Right wrist plain film; lat; subsequent exam; cast present; Siemens; 533 by 1124 pixels:
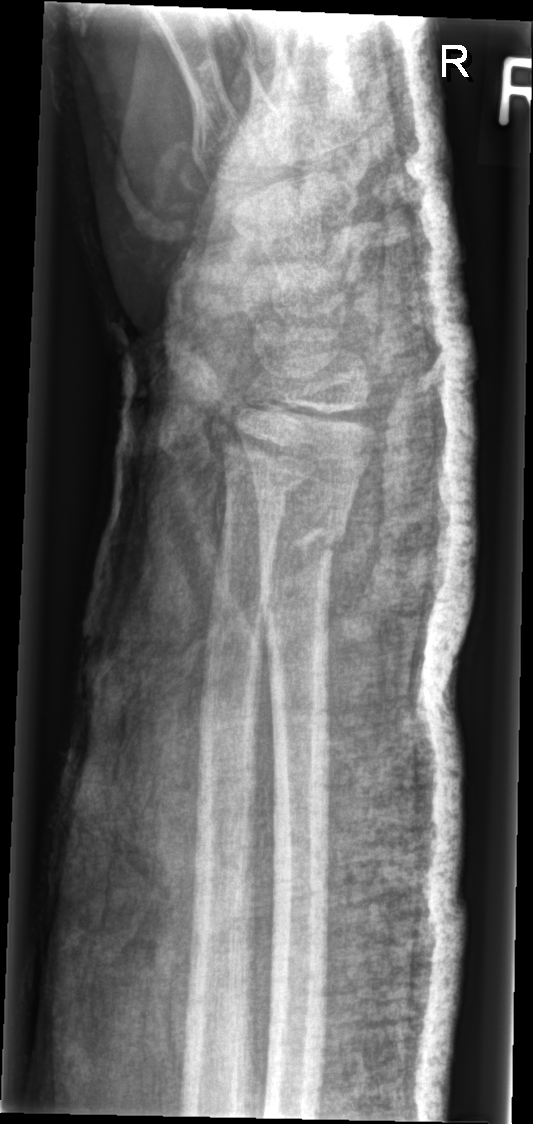 AO classification: 23-M/3.1
Bone fracture: [254, 498, 351, 569] [219, 453, 314, 502]